AP view | L plain radiograph of the wrist | cast present | 816 by 882 pixels:
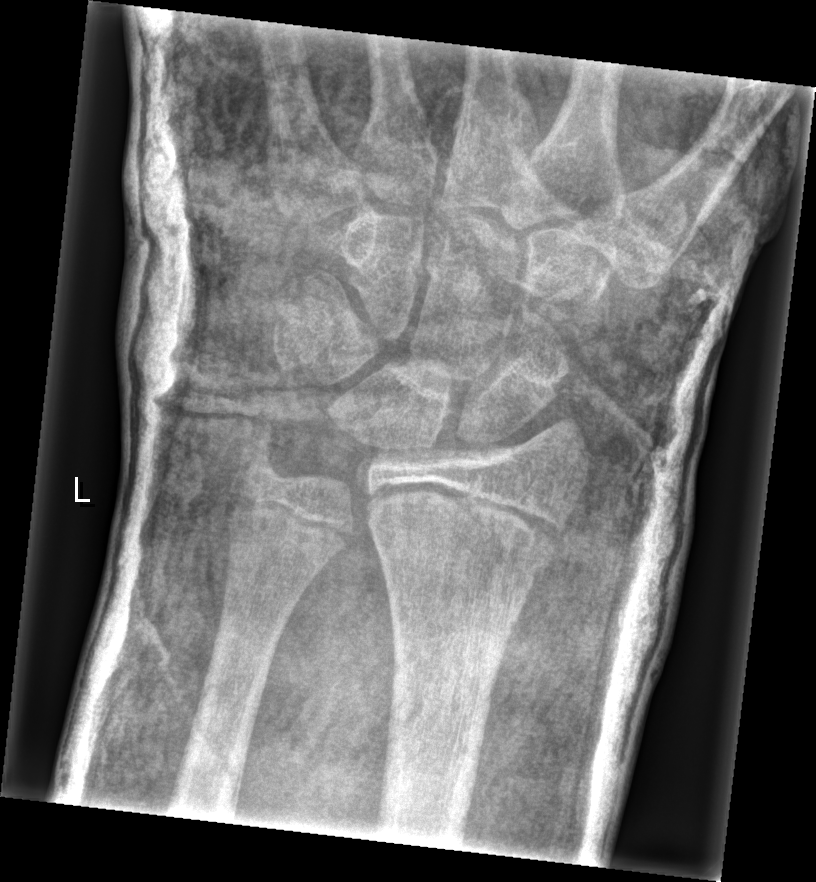
Coordinates are [x1, y1, x2, y2] in image pixels.
Fracture identified at (left=368, top=480, right=564, bottom=588), (left=232, top=426, right=294, bottom=491).
AO code 23r-E/2.1; 23u-E/7.